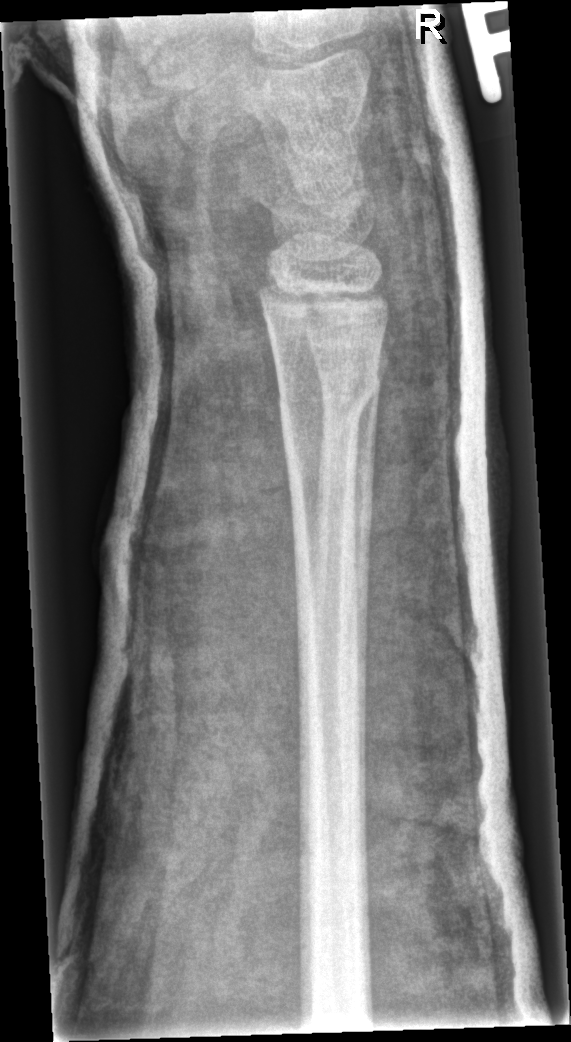 R wrist plain film; lateral; age 11.3 y, male:
Fx: [271, 358, 382, 423]